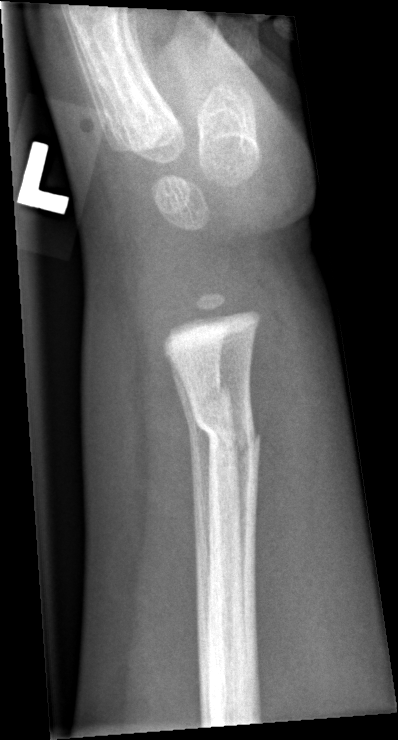
Left wrist X-ray | lat view | pediatric patient (boy, age 2):
Coordinates are [x1, y1, x2, y2] in image pixels.
Fracture classified AO/OTA 23-M/3.1.
Two Fx at [177, 366, 235, 445] [192, 408, 265, 458].
Pronator quadratus fat-pad sign identified at [250, 298, 301, 576].